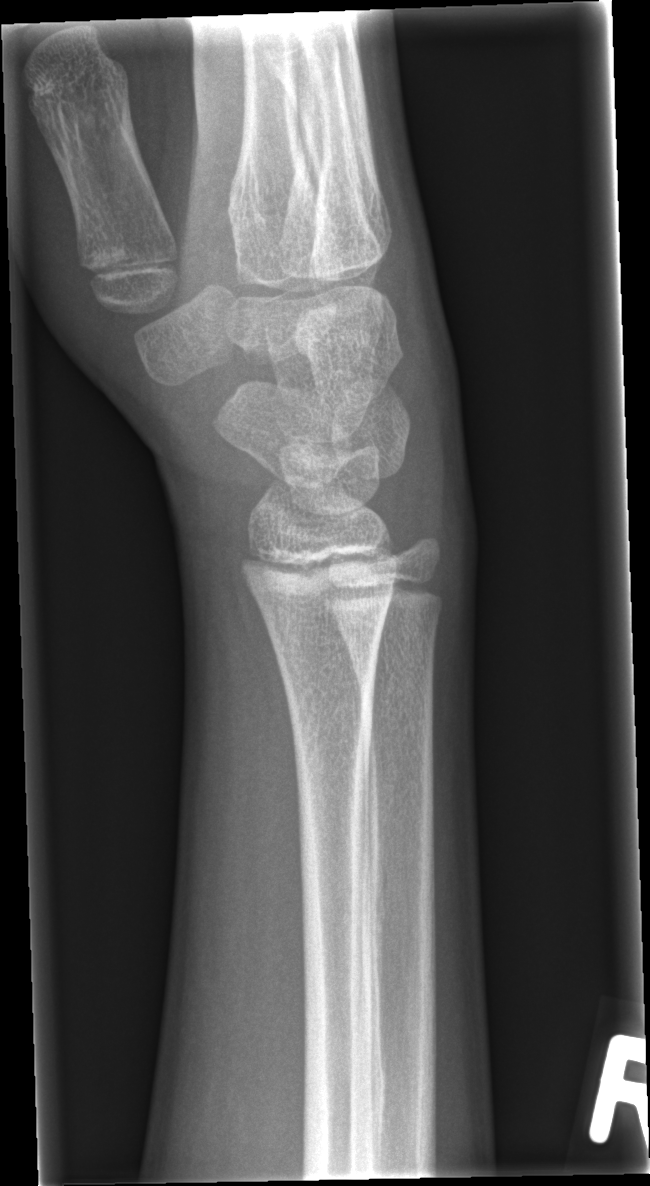 Right wrist plain film, lat view, 11.9y M, initial study, image size 650x1186:
Fx: none labeled